Lat · left wrist radiograph · pediatric patient (boy, age 14.4) · initial study — 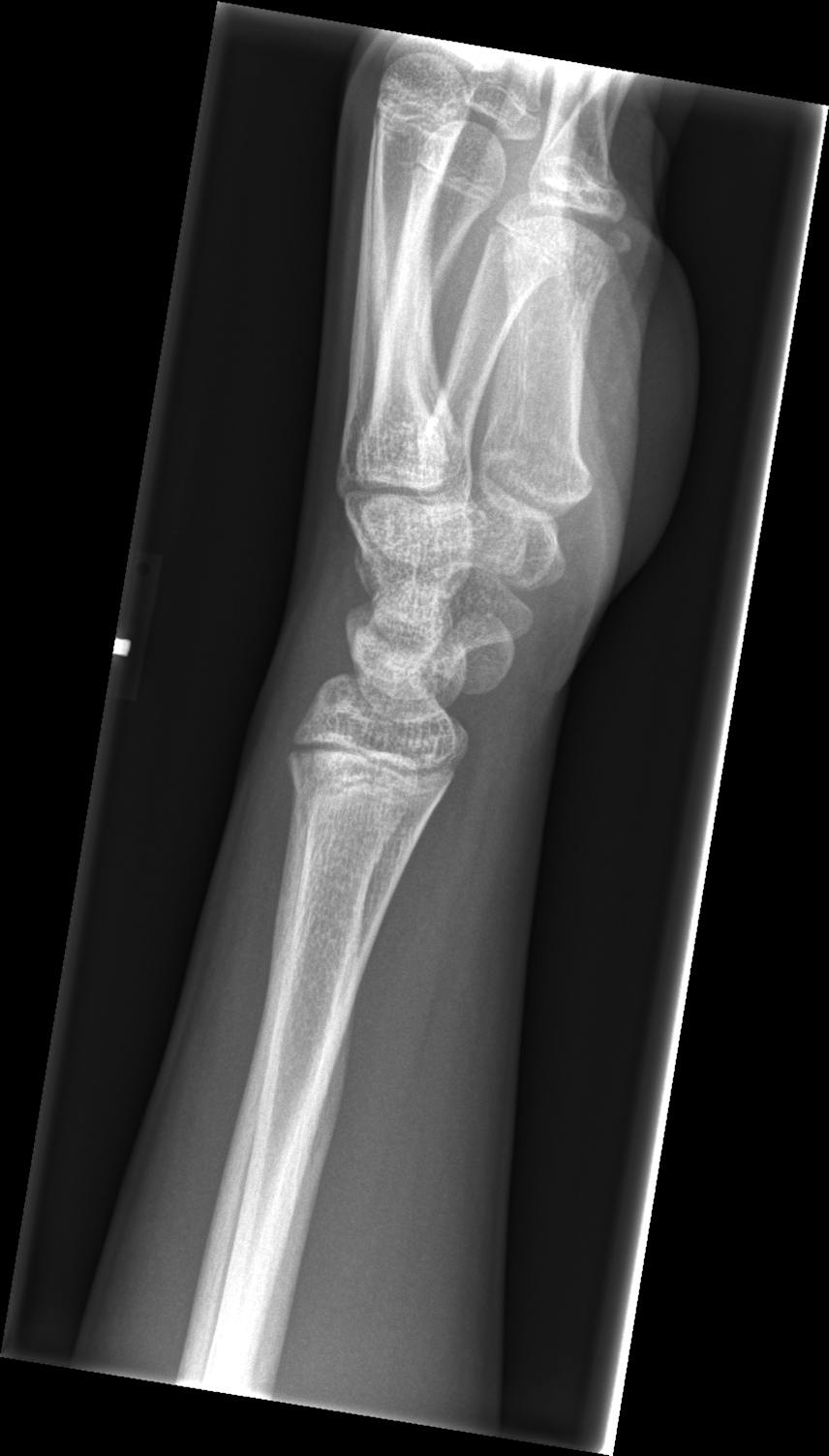
FINDINGS: Fracture classified AO/OTA 23r-M/2.1. Bone fracture: (left=283, top=758, right=434, bottom=862).